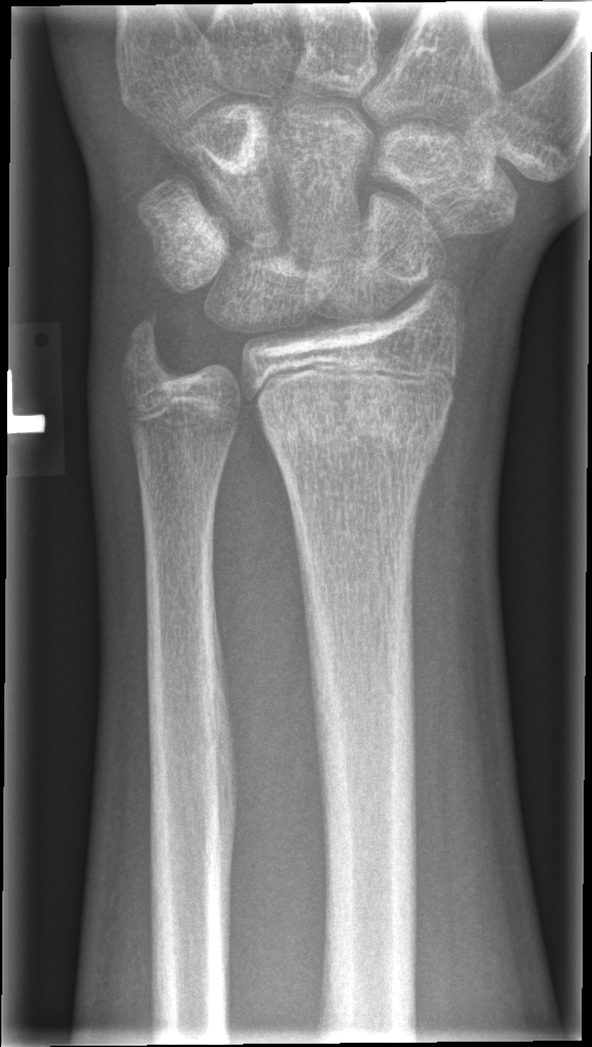 Left wrist X-ray | posteroanterior | pediatric patient (male, age 16.3) | acquired on Siemens.
AO code: 23r-M/2.1; 23u-E/7
Fx: 2 @ (left=258, top=388, right=453, bottom=464) (left=115, top=310, right=189, bottom=389)